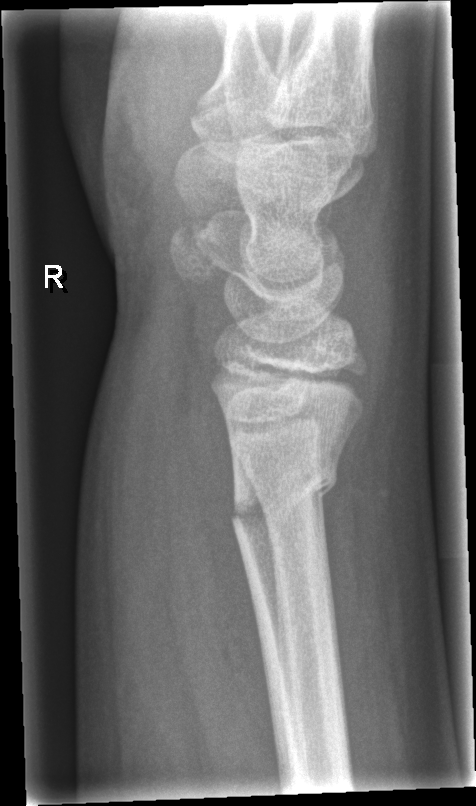 Right plain radiograph of the wrist · lat · 11.4y M
* One bone fracture at 219 449 346 525.
* Pronator sign — 159 327 289 783.
* Fracture classified AO/OTA 23r-M/3.1; 23u-E/7.